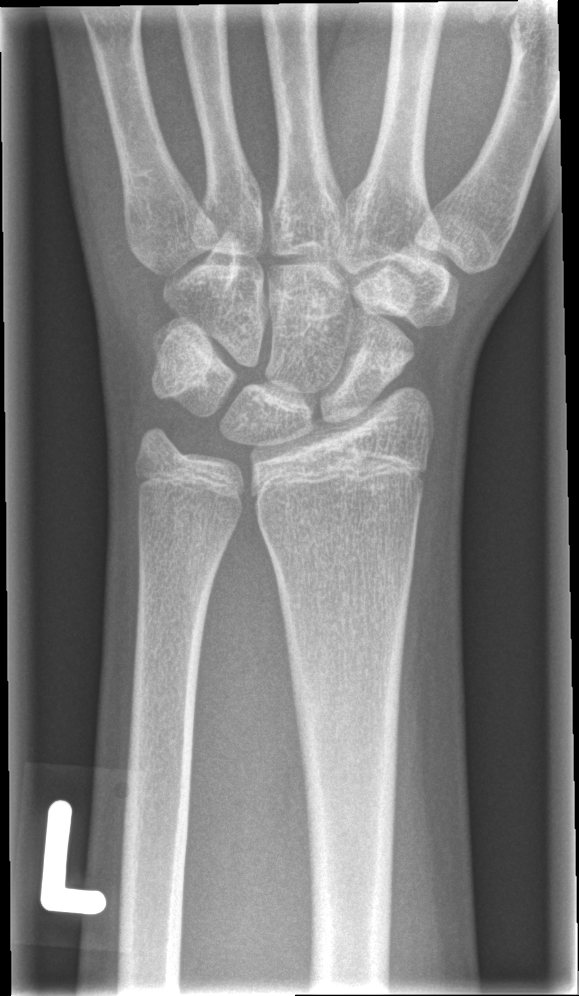 Frontal view; Lt wrist radiograph; pediatric patient (female, age 13.4) —
Q: Fracture present?
A: No fracture annotation